Lat · right wrist X-ray · pediatric patient (boy, age 9.3) · index exam —
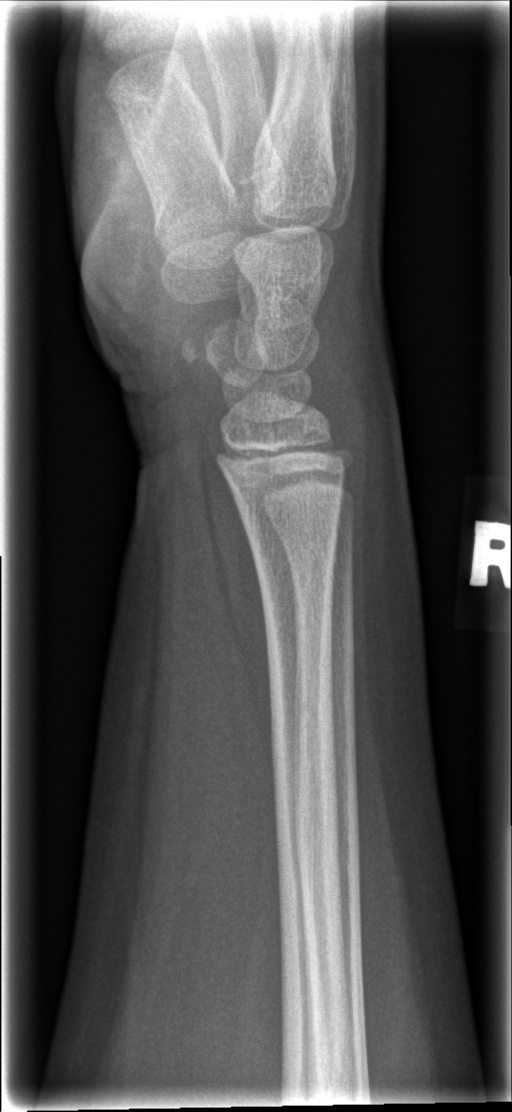 * No fracture annotation.